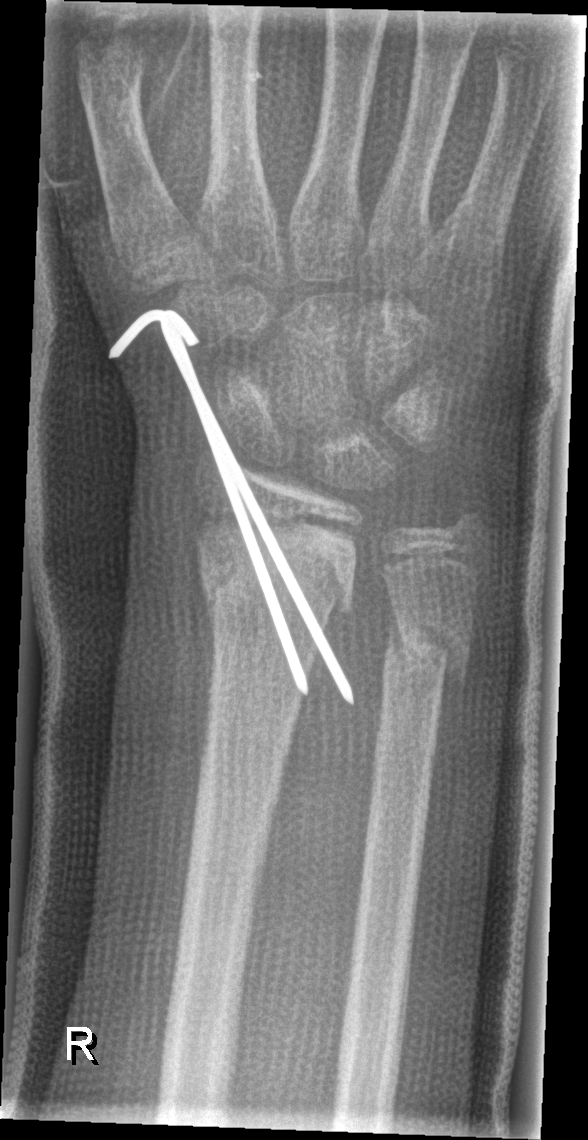
PA/AP projection | R wrist plain film | pediatric patient (female, age 10.2) | cast present
Q: Fracture present?
A: Fx: 190,556,364,645; 381,606,476,707
Q: Locate any hardware.
A: One hardware at 105,302,365,708